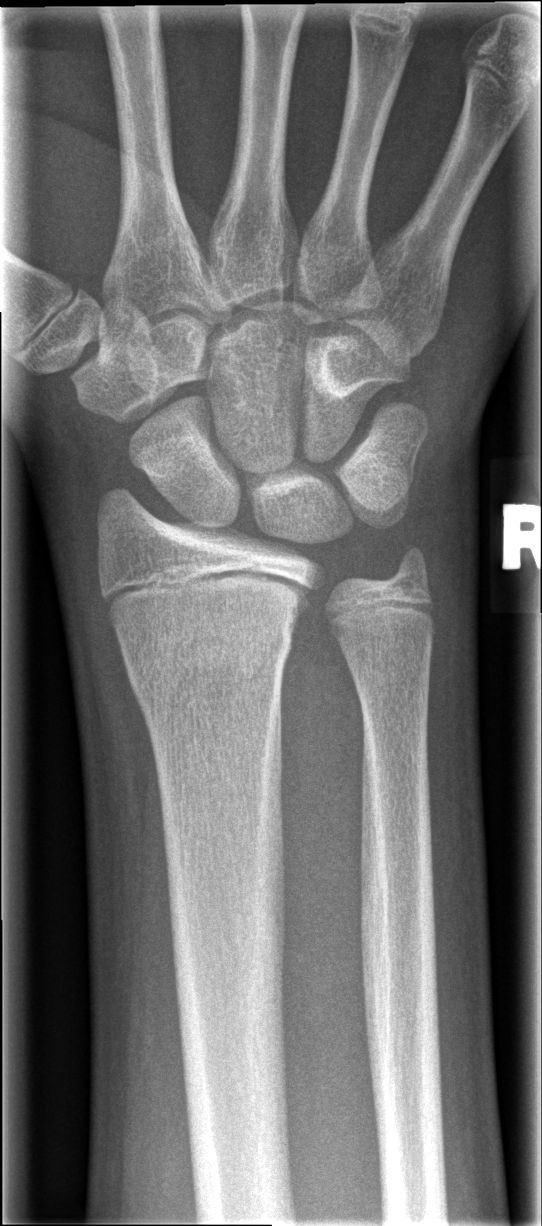

Right wrist plain film; AP.
  # coordinates are [x1, y1, x2, y2] in image pixels
  fracture: (left=112, top=599, right=298, bottom=714)
  ao: 23r-M/3.1